Frontal view · left wrist XR · 15.1y M · in cast
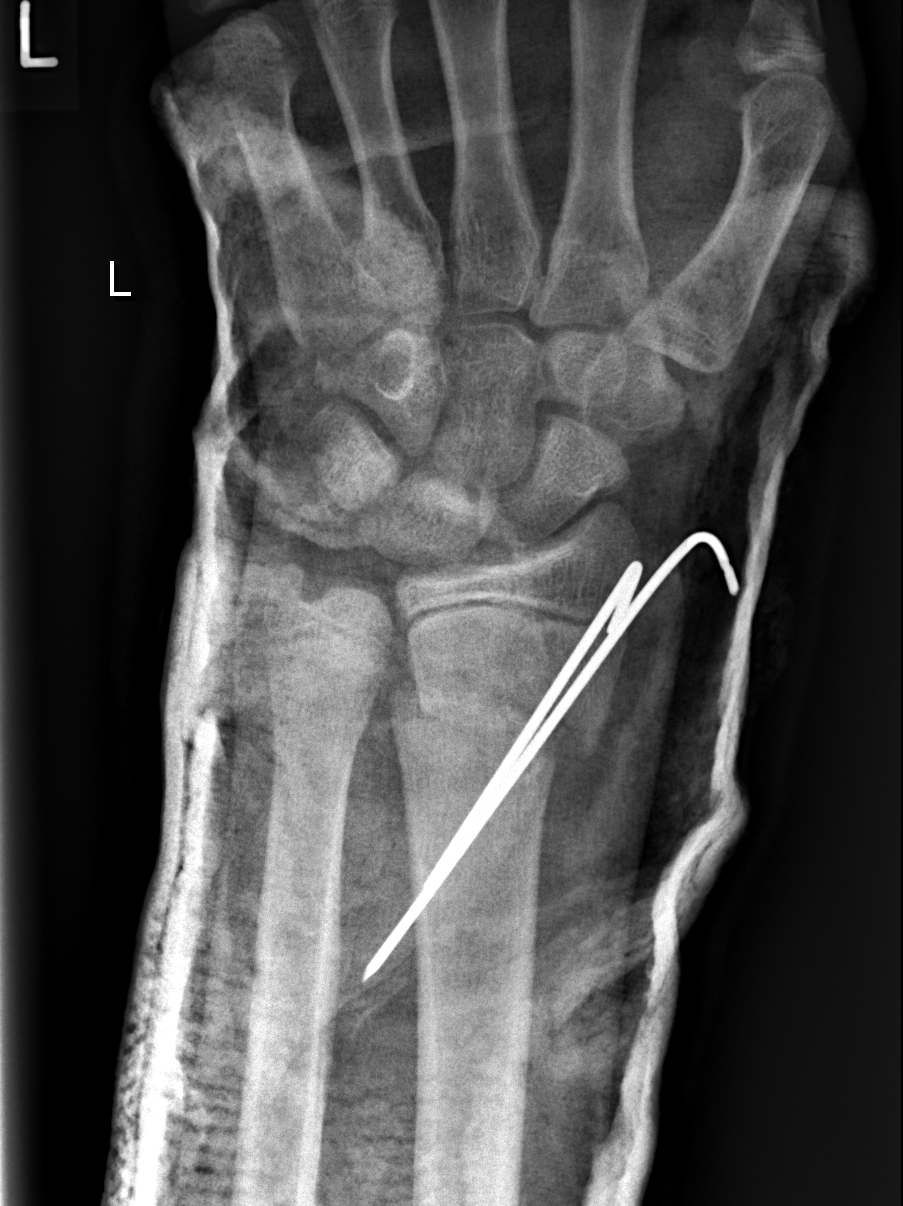
Bone fracture = 1 @ 382,661,616,772
AO code = 23r-M/3.1; 23u-M/2.1
Metal = 1 @ 365,531,739,981